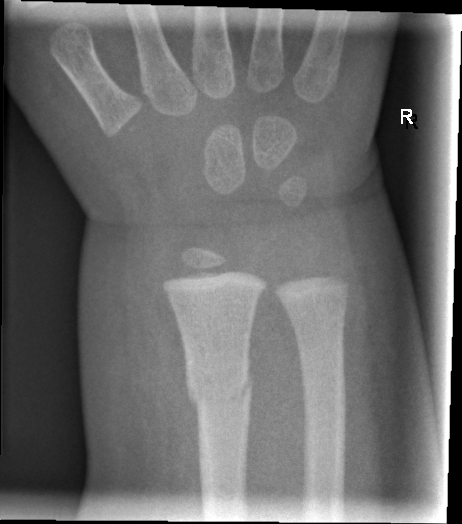

Posteroanterior view | R wrist radiograph | pediatric patient (girl, age 1.8) | acquired on Siemens:
FINDINGS: AO code 23r-M/3.1; 23u-M/2.1. Bone fracture — 182 356 255 417.